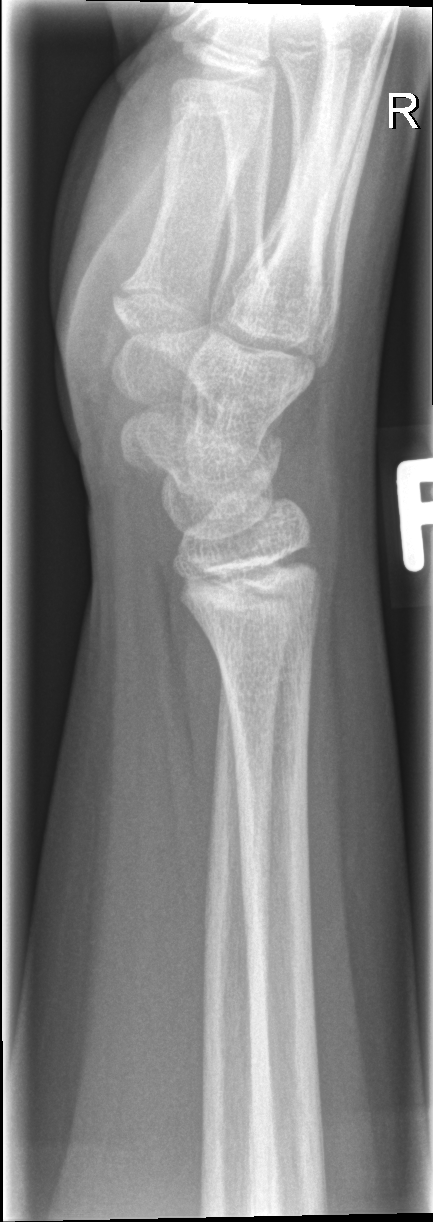 Lateral projection; Rt wrist XR; detector: Siemens.
fracture = none labeled